Left wrist XR, PA/AP view, 8.9-year-old girl, index exam —
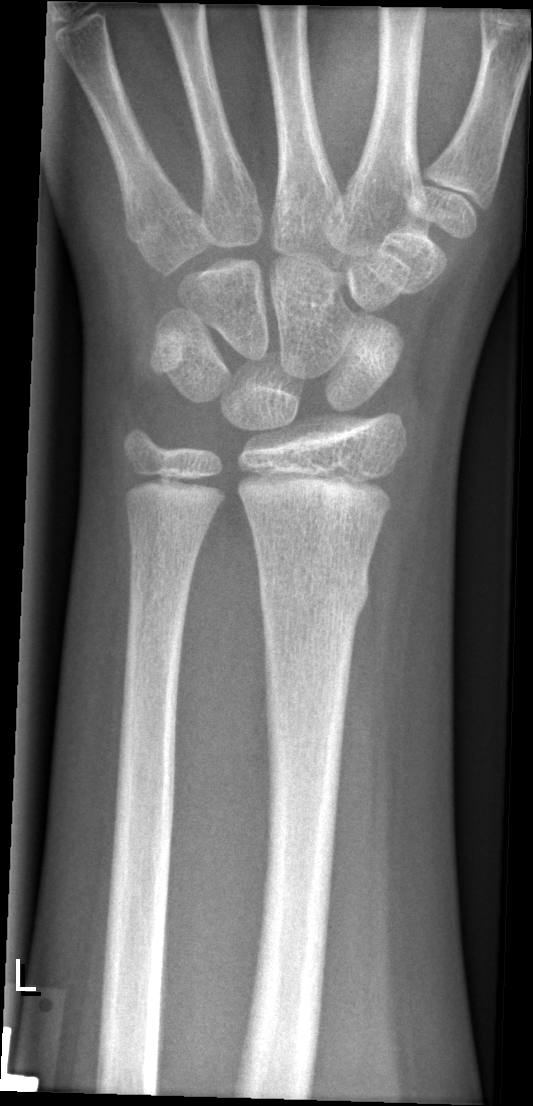 Pixel coordinates, top-left origin, xyxy.
Fracture classified AO/OTA 23r-M/2.1.
One Fx at bbox(255, 565, 373, 622).